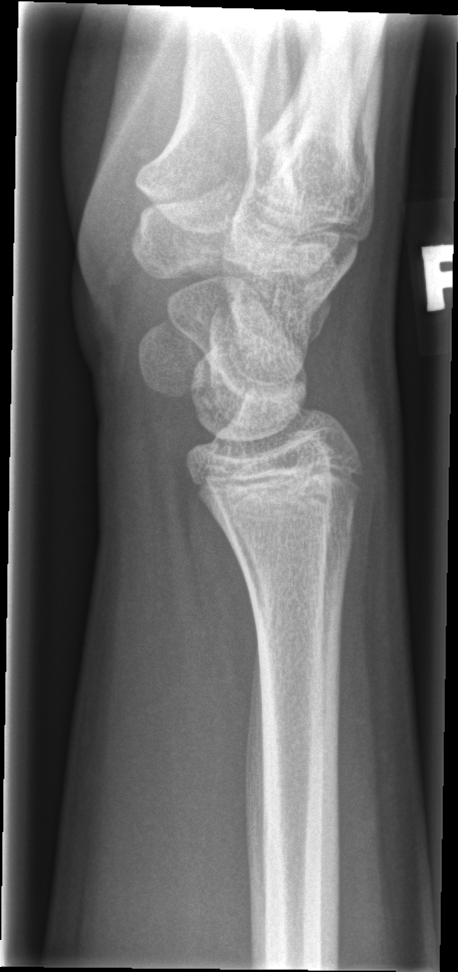
Lateral view | Rt plain radiograph of the wrist | pediatric patient (girl, age 13.9) | presentation radiograph | acquired on Siemens | 458x972.
No Fx annotated.